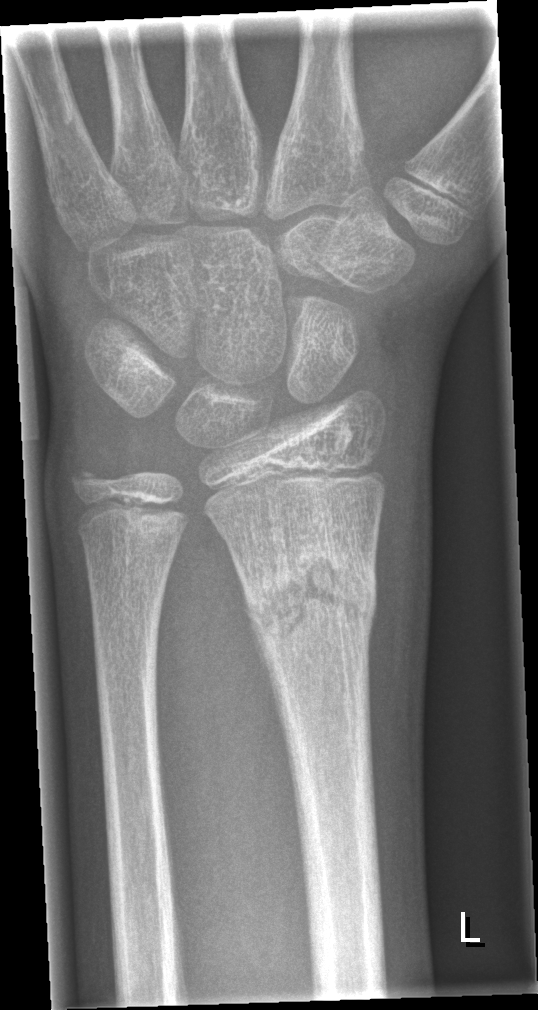
Left wrist X-ray | PA view | pediatric patient (boy, age 12.9).
(bounding boxes in image-pixel xyxy)
Q: AO code?
A: Fracture classified AO/OTA 23r-M/3.1; 23u-E/7
Q: Locate any fractures.
A: Bone fracture: 227 529 382 658
  64 454 112 503
Q: Is there osteopenia?
A: Reduced bone mineral density